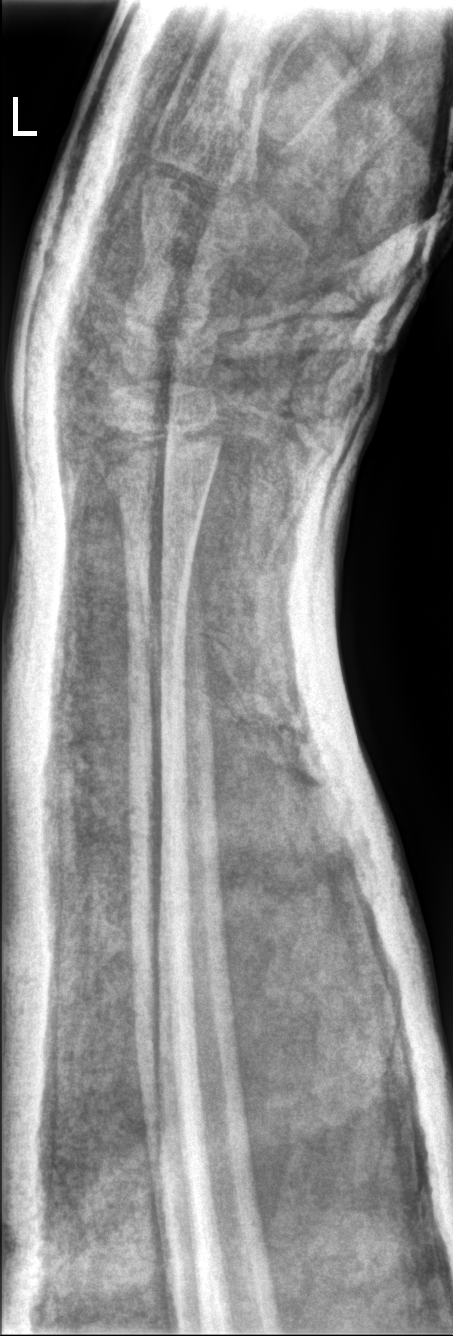 L wrist radiograph; lat projection; 9.9-year-old female; cast in situ —
- One Fx at 94,445,224,515.
- Fracture classified AO/OTA 23-M/3.1.